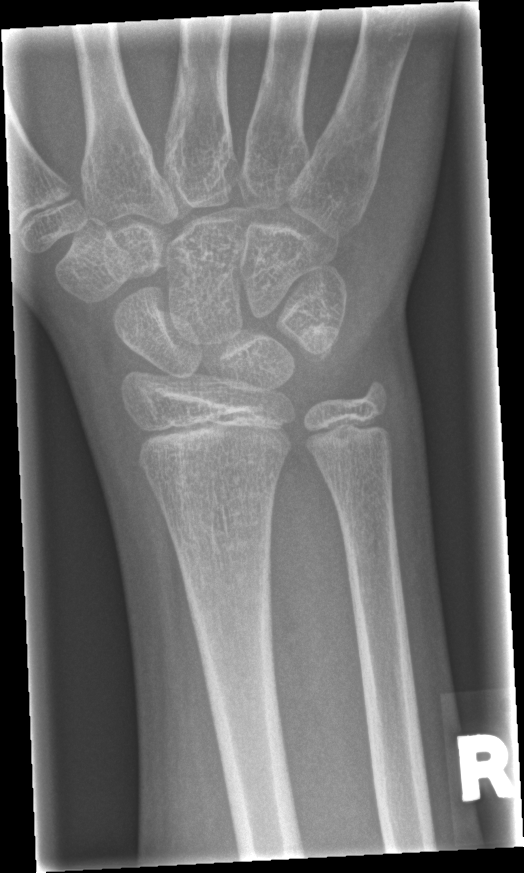

Right wrist X-ray | frontal projection | equivocal findings | Siemens | image size 524x873.
Fracture classified AO/OTA 23r-M/2.1. Fx present but not clearly seen in this view.